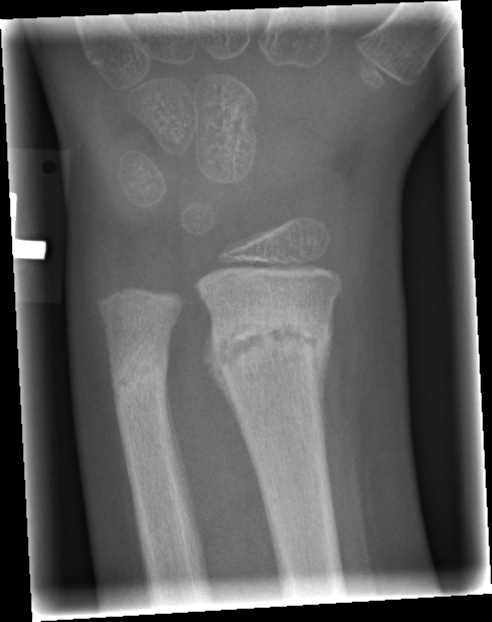 PA/AP | Lt wrist radiograph | 4.8y M | 492 x 622 px —
FINDINGS: Periosteal thickening: bbox(200, 311, 254, 466); bbox(165, 366, 205, 555); bbox(313, 302, 334, 484). Fx identified at bbox(207, 305, 336, 392), bbox(110, 342, 169, 408). Osteopenic.